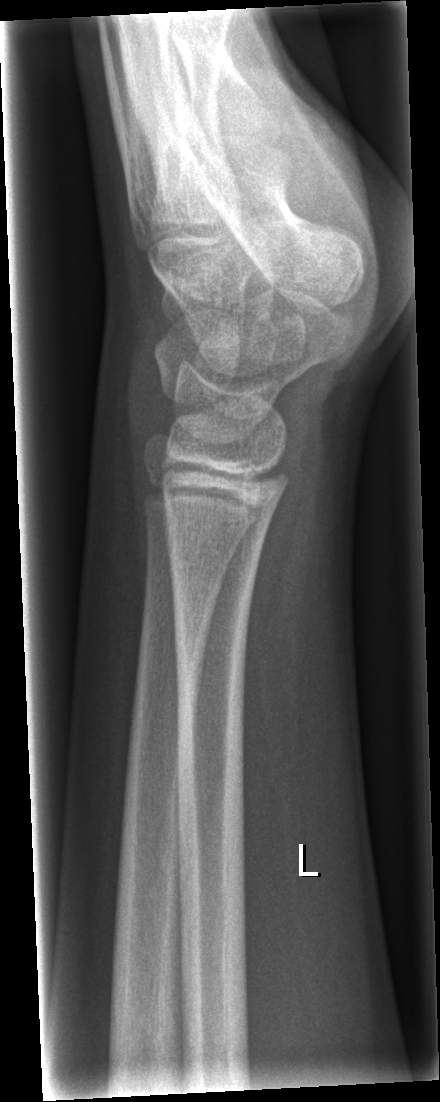

Left wrist X-ray; lat; index exam:
  fracture: none labeled